Left wrist X-ray, posteroanterior, 11.8y M. 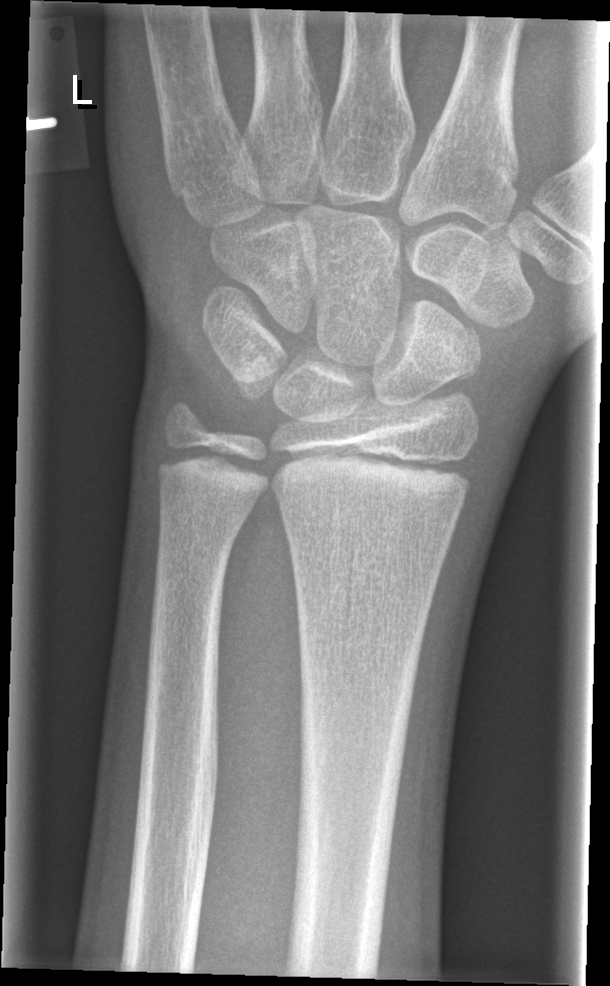
FINDINGS: (coordinates are [x1, y1, x2, y2] in image pixels) AO/OTA classification: 72B(c). Bone fracture: [440, 315, 483, 386].